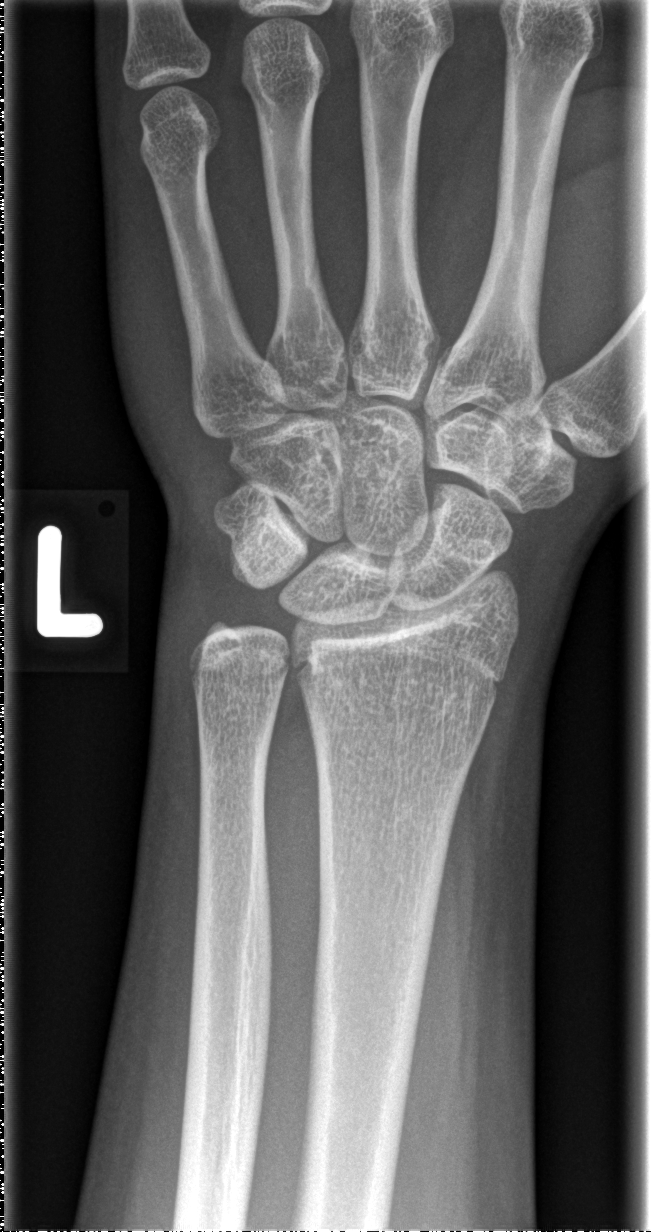
PA view; Lt wrist X-ray; age 16.4 y, girl; 651 x 1232 px.
FINDINGS — No Fx annotated.